Posteroanterior, Lt wrist X-ray, image size 748x1420 —
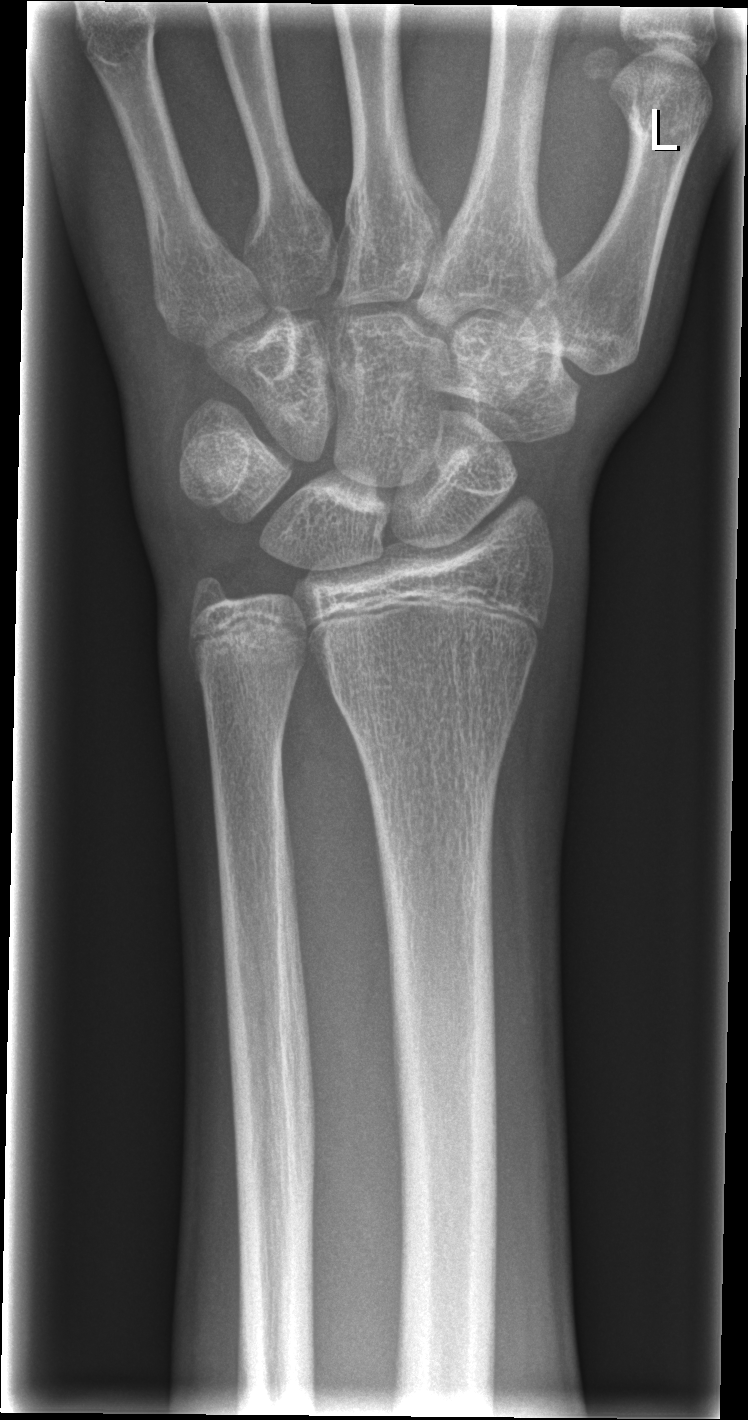
fracture = none labeled